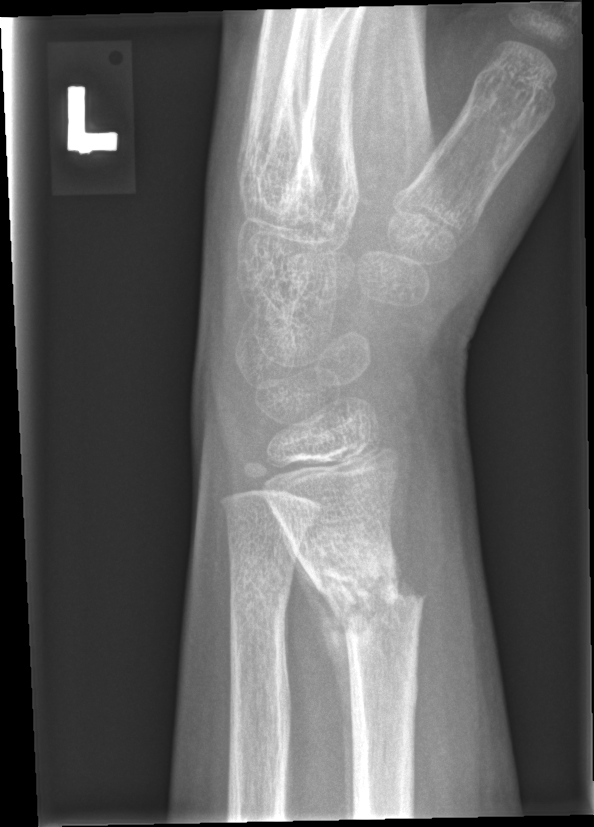

Lateral projection · left wrist plain film · image size 594x827
Osteopenia = present
Fx = bbox(302, 538, 429, 646); bbox(227, 561, 295, 622)
Periosteal new bone = 1 @ bbox(281, 528, 357, 819)